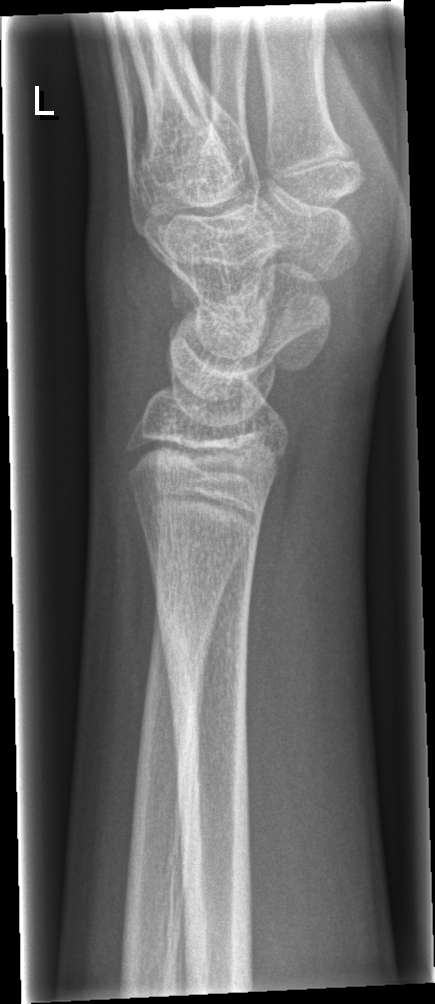
L wrist plain film, lat projection, 12.1-year-old girl:
Bone fracture: [155, 598, 259, 805]. Fracture classified AO/OTA 23r-M/2.1.